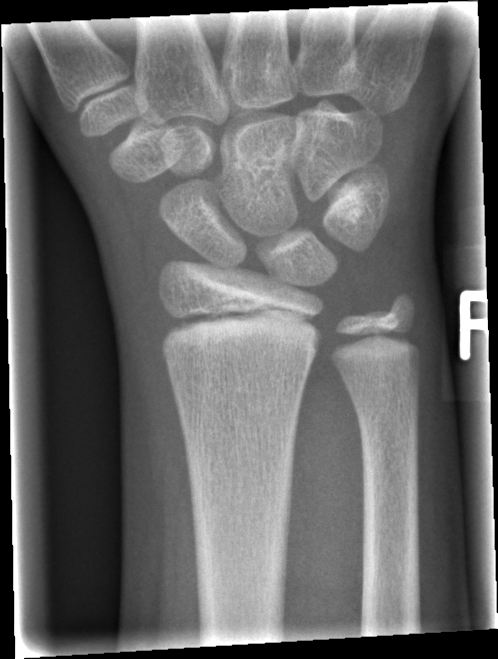
Rt pediatric wrist radiograph · AP · age 9.5 y, girl · initial study · 498 x 659 px
{
  "fracture": "none labeled"
}